Rt plain radiograph of the wrist | PA/AP | Siemens.
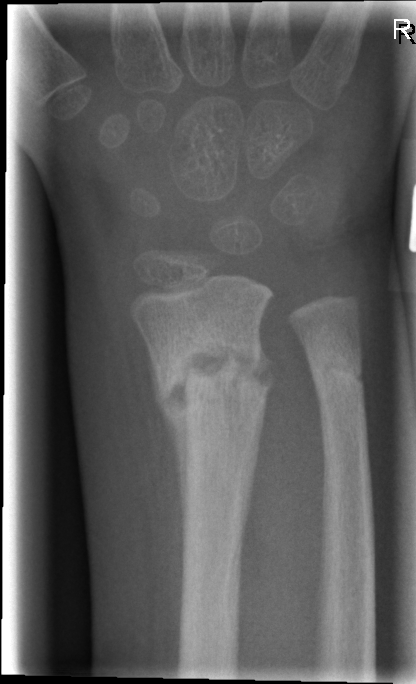

(coordinates are [x1, y1, x2, y2] in image pixels)
Periosteal thickening: 1 @ (150, 355, 188, 556)
Bone fracture: (146, 337, 280, 416) (303, 341, 371, 393)
Osteopenia: present